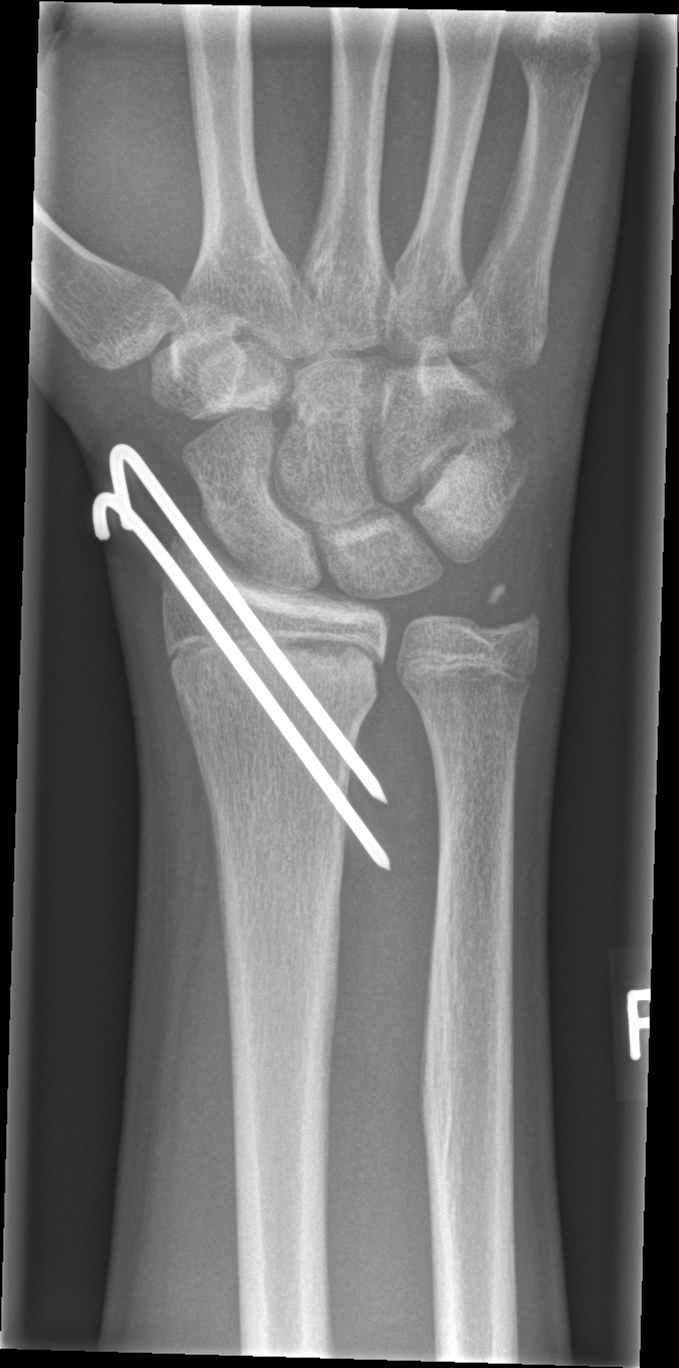 Posteroanterior view | Rt wrist XR | 15.6y M:
Q: What is the AO/OTA classification?
A: AO code 23r-E/2.1; 23u-E/7
Q: Is there any metallic hardware?
A: One hardware at bbox(90, 441, 397, 880)
Q: Locate any fractures.
A: Bone fracture identified at bbox(481, 580, 547, 646)
Q: Bone density?
A: Decreased bone density (osteopenia)